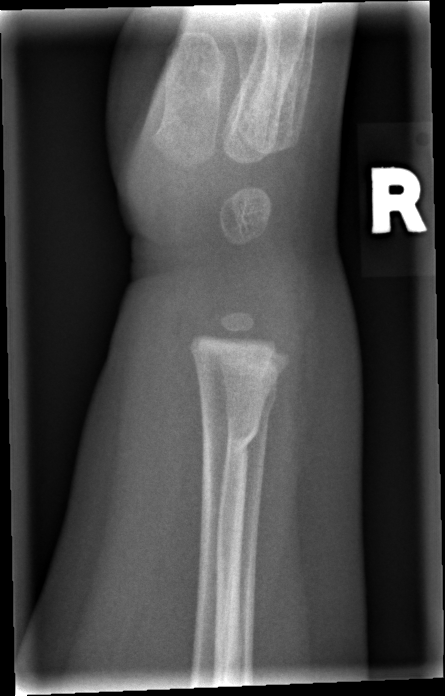 Lateral, Rt wrist X-ray, pediatric patient (male, age 1.5), image size 445x696.
Q: Fracture present?
A: Fracture identified at 198,411,263,465
  222,382,280,421
Q: What is the AO/OTA classification?
A: AO code 23-M/2.1